PA projection | left wrist pediatric wrist radiograph 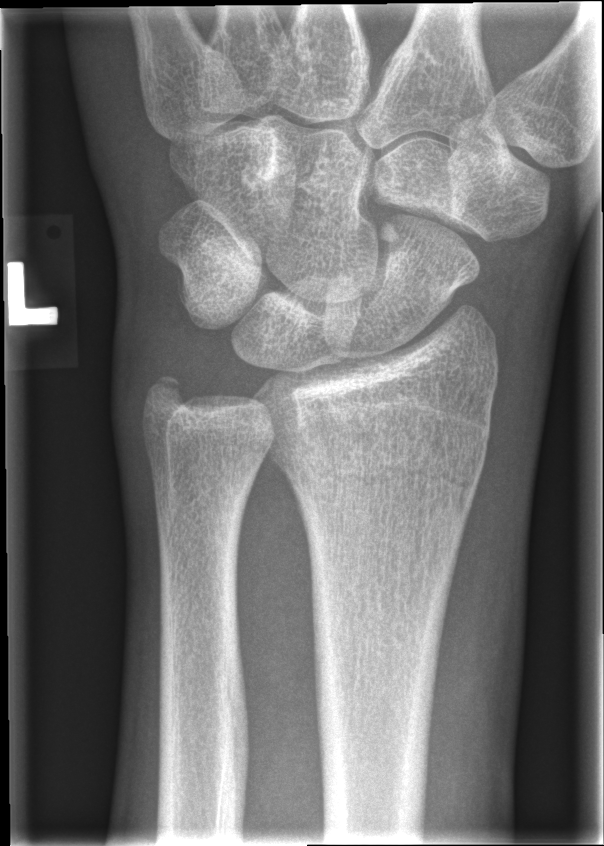

  fracture: 2 @ (290, 458, 486, 517) (140, 368, 196, 424)